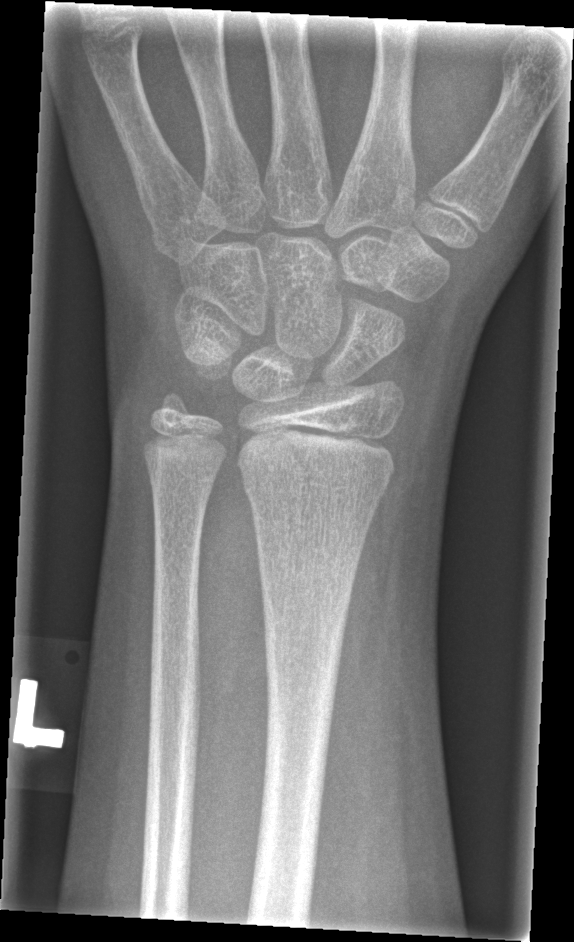
Posteroanterior projection; Lt wrist plain film; pediatric patient (girl, age 10.1).
FINDINGS — Bone fracture: <239,460>-<394,522>.